Lateral projection, Lt wrist radiograph, 9.8y M, follow-up study, 92.4 mm image width, 642 x 1310 px. 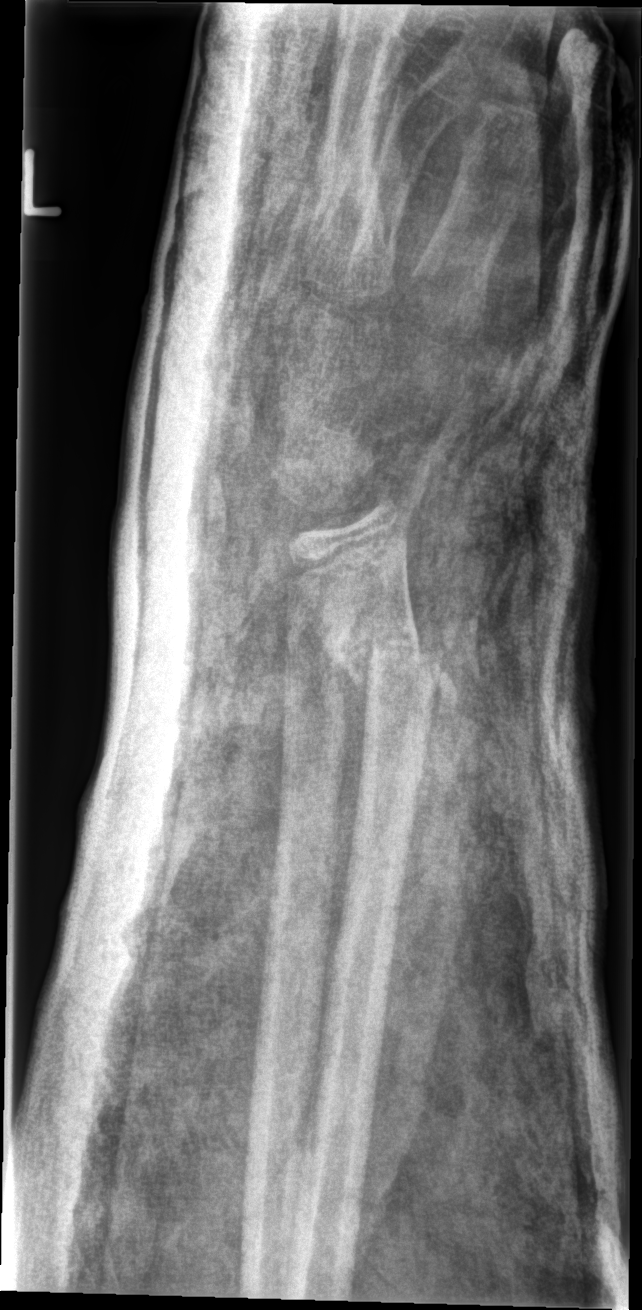 - One bone fracture at <319,608>-<448,715>.
- Fracture classified AO/OTA 23r-M/3.1; 23u-M/2.1.